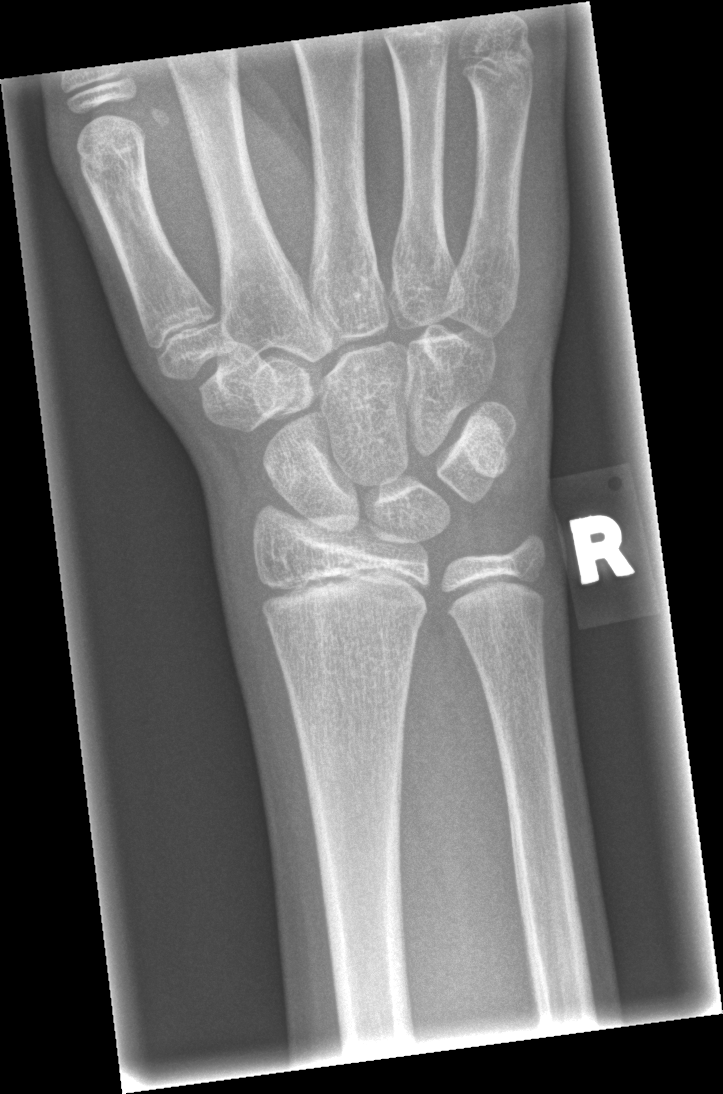
Posteroanterior | right wrist XR | age 11.6 y, female | index exam | Siemens.
AO code: 23r-M/2.1
Fx: present but not clearly seen in this view